L pediatric wrist radiograph, AP projection

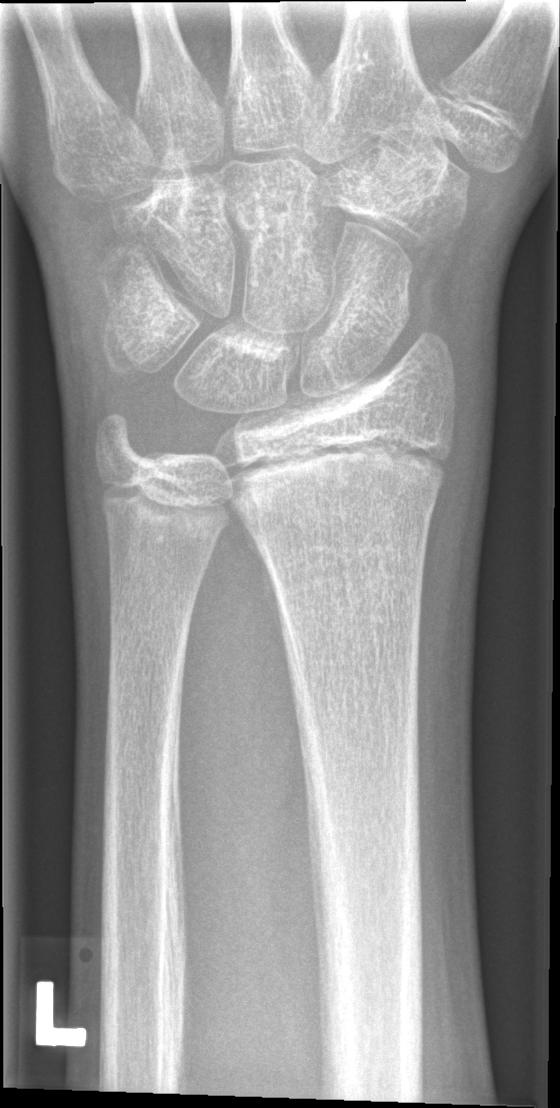
AO/OTA classification: 23r-E/2.1.
Osteopenic.
Bone fracture — 219 430 456 540.